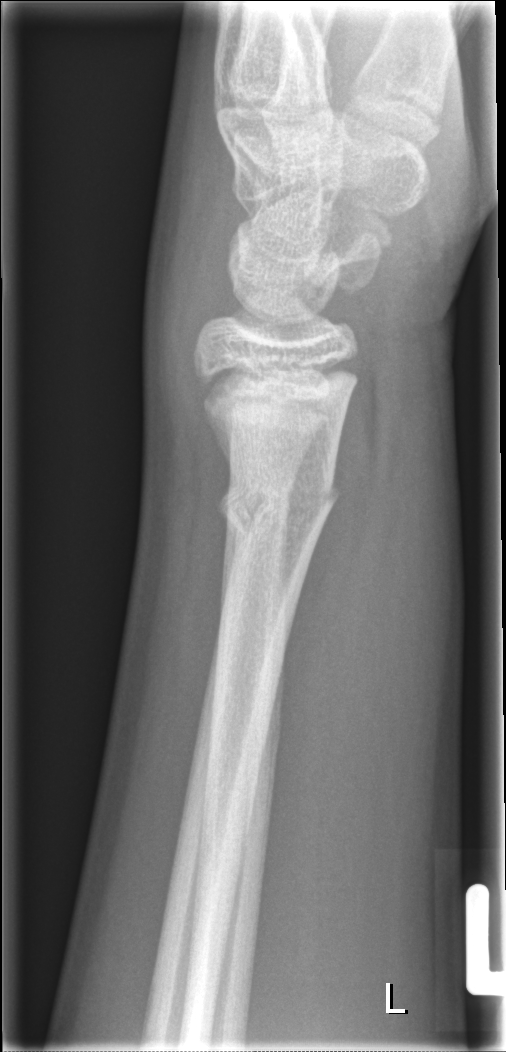 Lateral; left pediatric wrist radiograph; 12.5-year-old male —
Coordinates are [x1, y1, x2, y2] in image pixels. Pronator sign: 255 343 386 826. One Fx at 209 471 345 555.